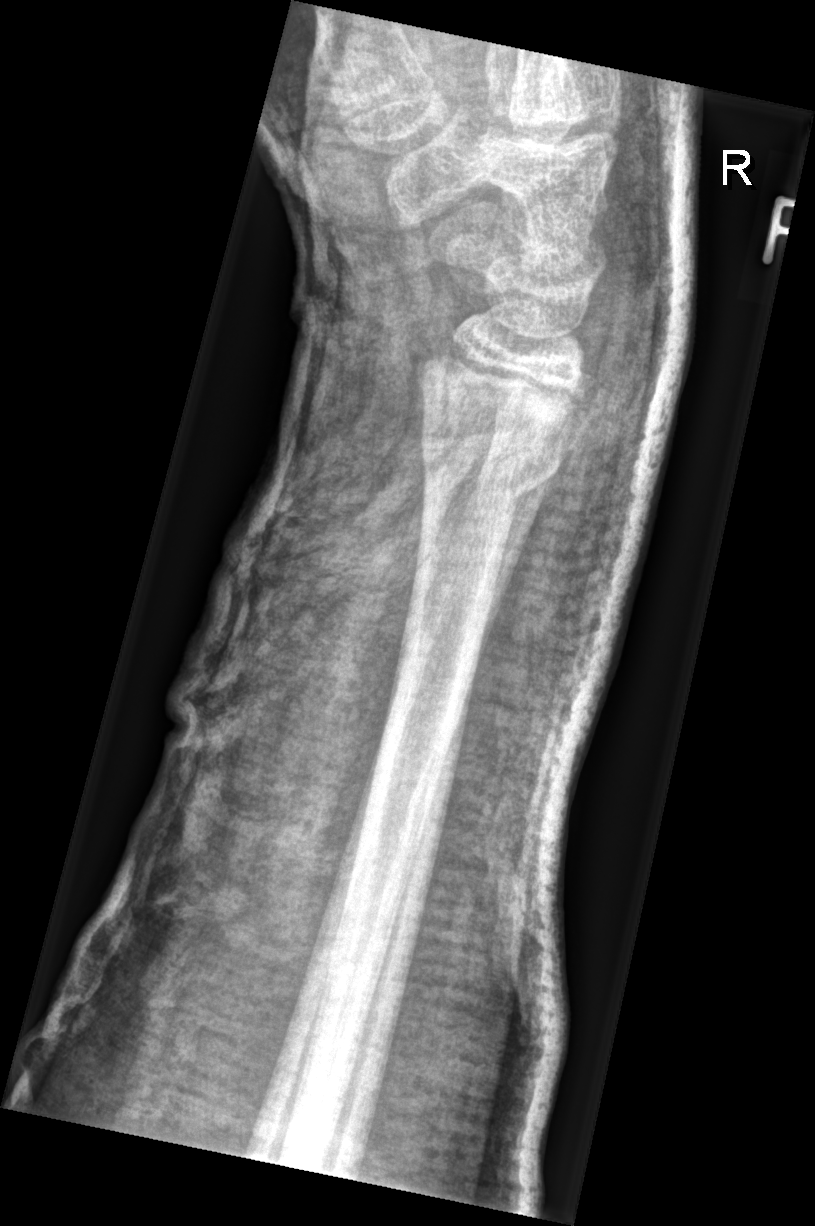 R wrist X-ray; lateral projection; follow-up study; cast in situ; detector: Siemens —
Findings: AO code 23r-M/3.1; 23u-E/7. One Fx at (left=403, top=398, right=575, bottom=507).